Posteroanterior · L wrist XR

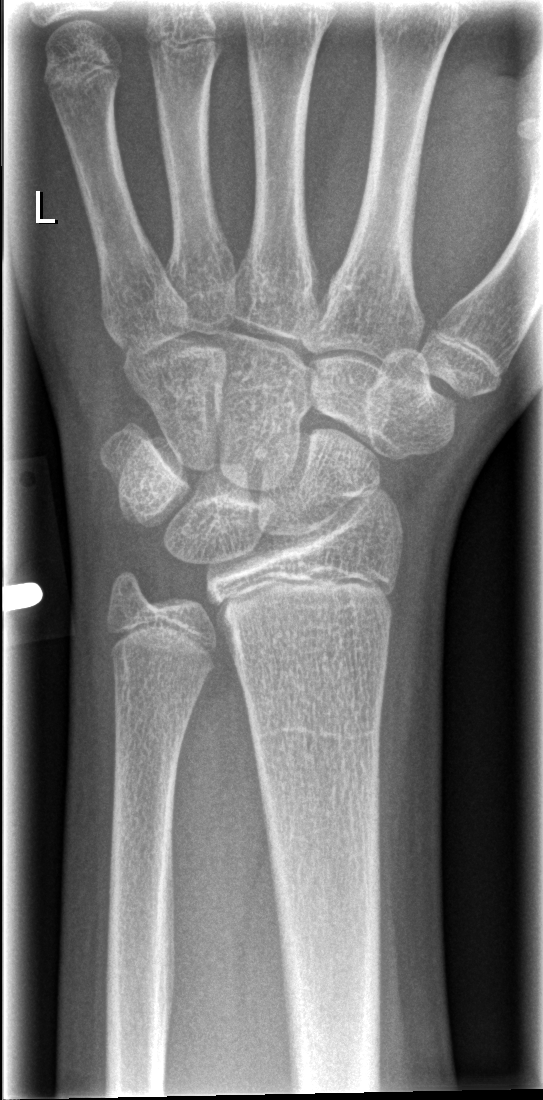

Fracture = none labeled